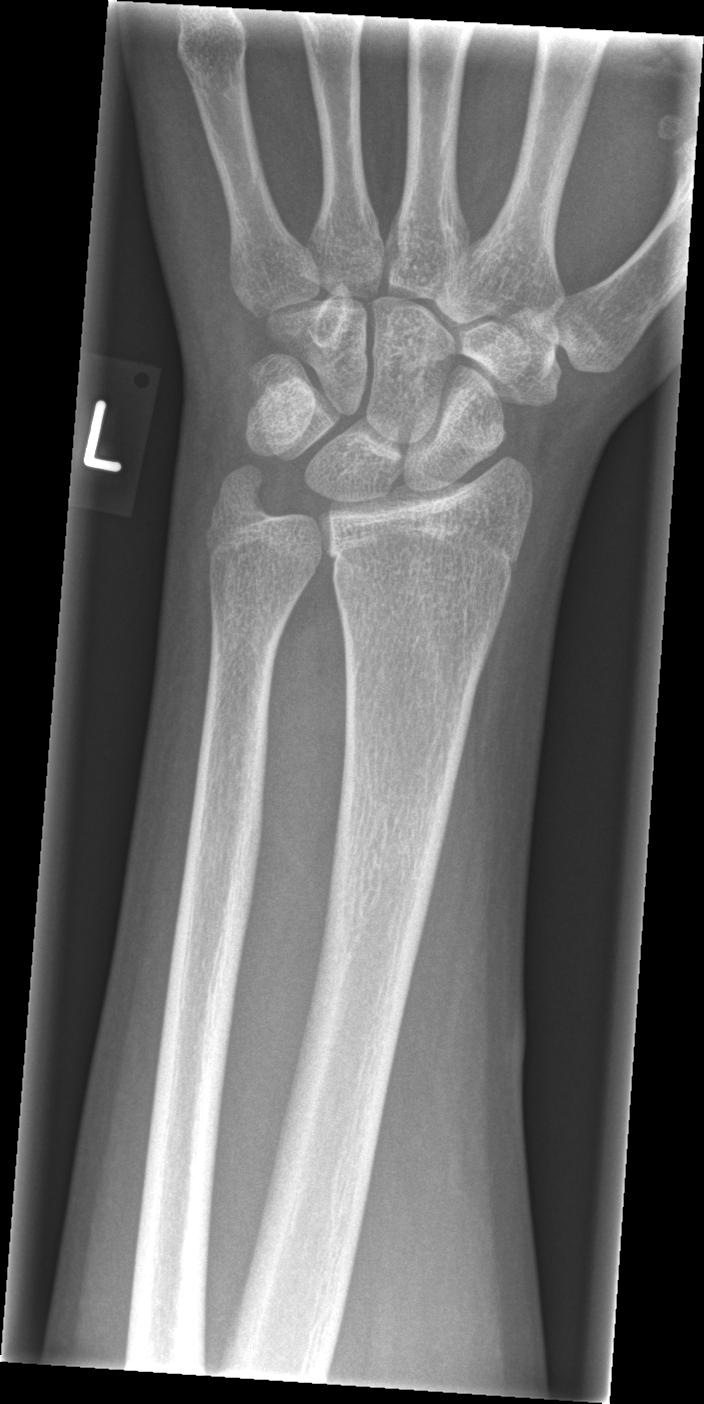

PA projection · L pediatric wrist radiograph:
Q: Locate any fractures.
A: No fracture annotation